L plain radiograph of the wrist | lateral projection.
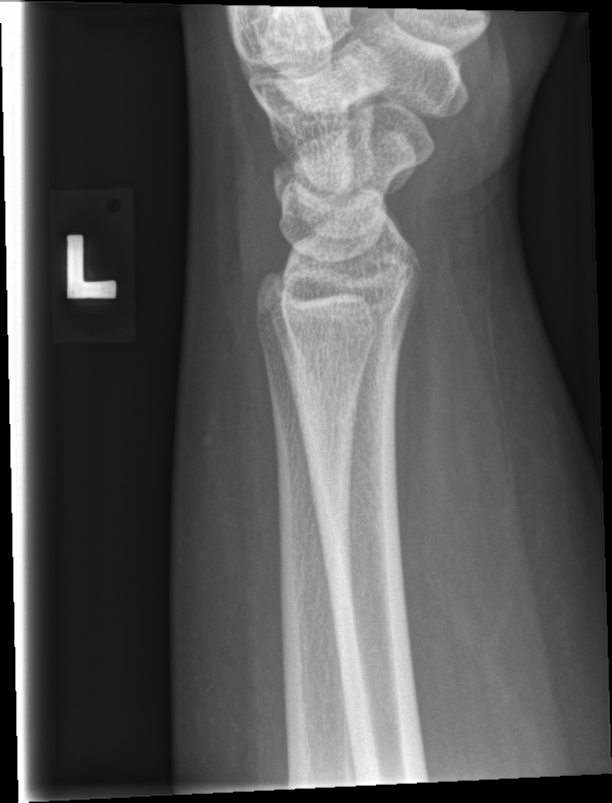 • No fracture annotation.